L wrist X-ray; frontal projection; age 10.3 y, male; detector: Siemens; image 67.2 mm wide.
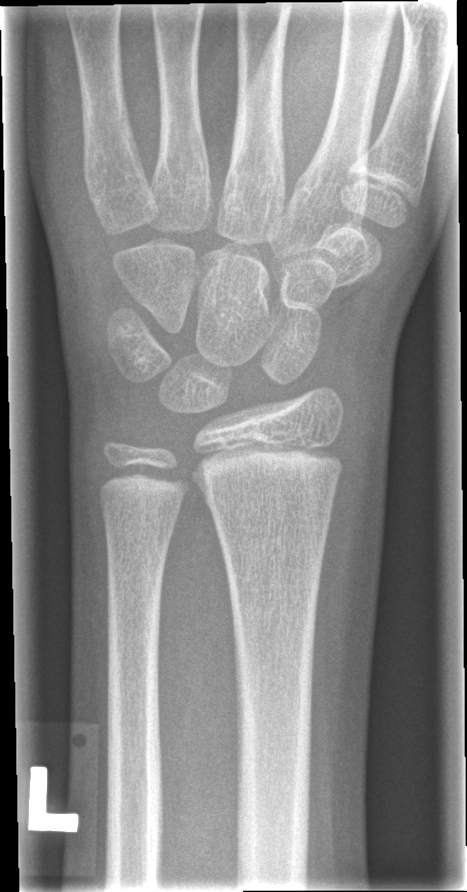

Fx = none labeled